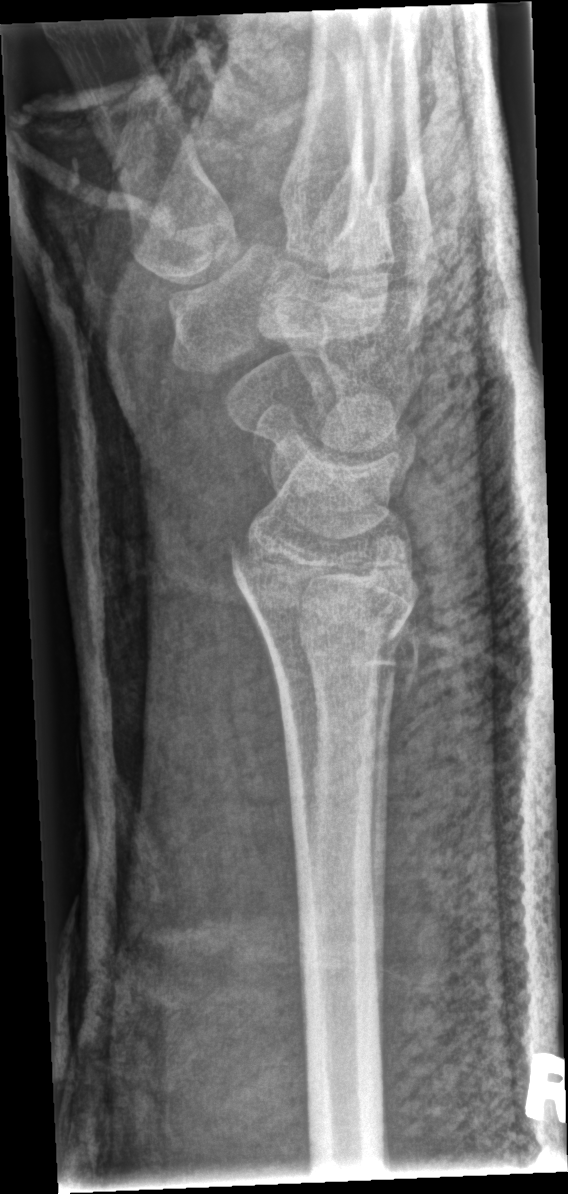 Lat, Rt wrist plain film, follow-up, 568 by 1194 pixels.
Bone fracture identified at (left=229, top=534, right=423, bottom=701).
AO code 23-M/3.1.